PA/AP; L wrist X-ray; 8.2y M; follow-up; cast present. 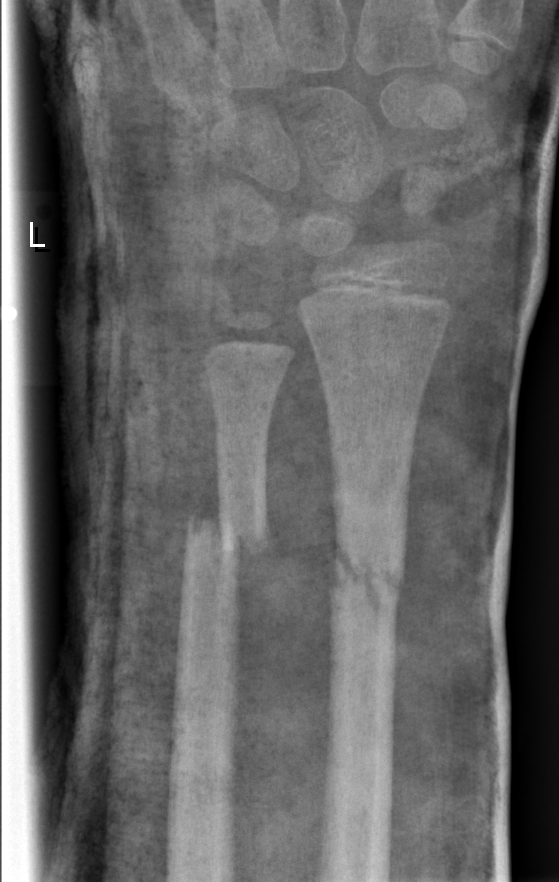 AO classification = 23-M/3.1
Fx = 2 @ 327 529 407 616 | 180 501 273 569